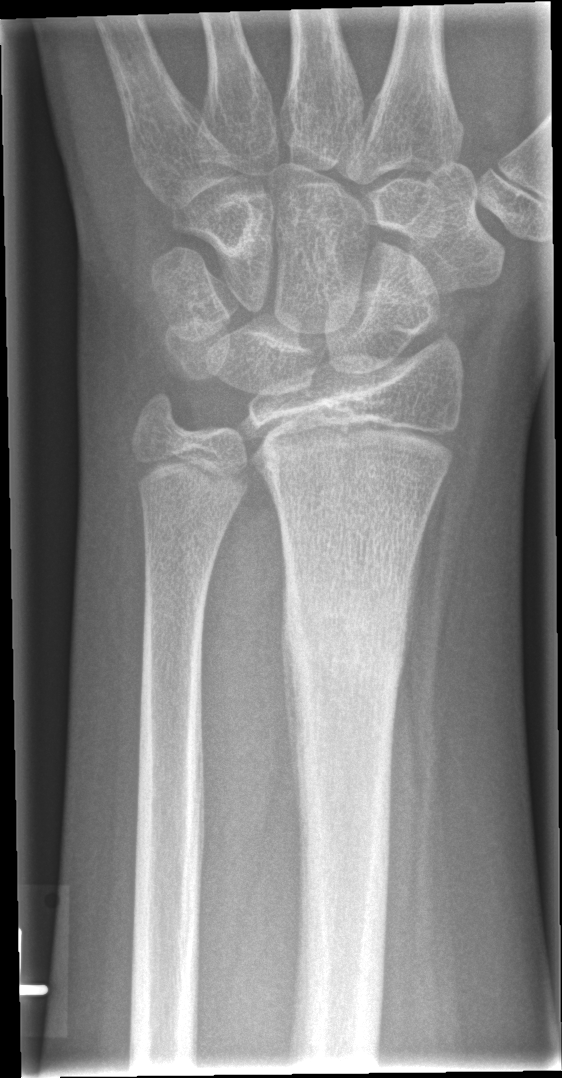 Posteroanterior projection; left pediatric wrist radiograph; 12.4y M; follow-up; Siemens; image size 562x1078 —
Periosteal thickening: (280, 551, 302, 834), (403, 523, 424, 666)
AO classification: 23r-M/3.1
Fx: 1 @ (278, 582, 412, 686)